R pediatric wrist radiograph · AP view · age 13.7 y, girl — 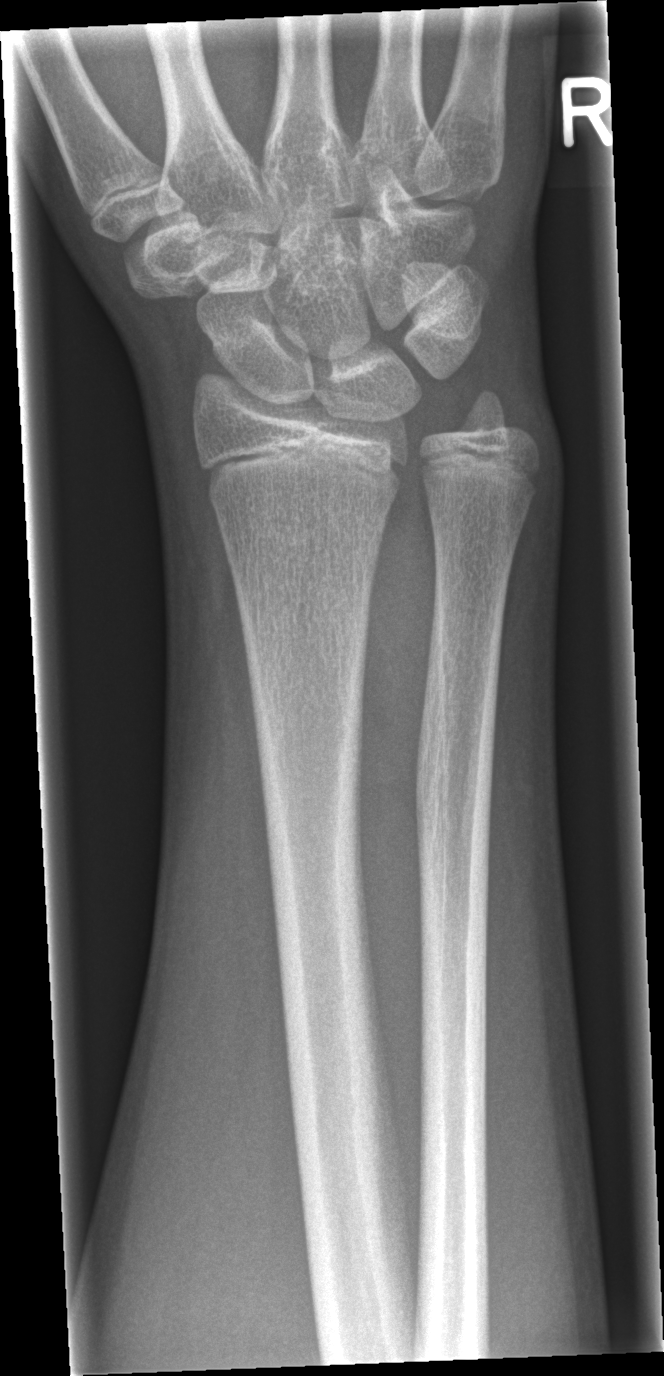

No fracture annotation.